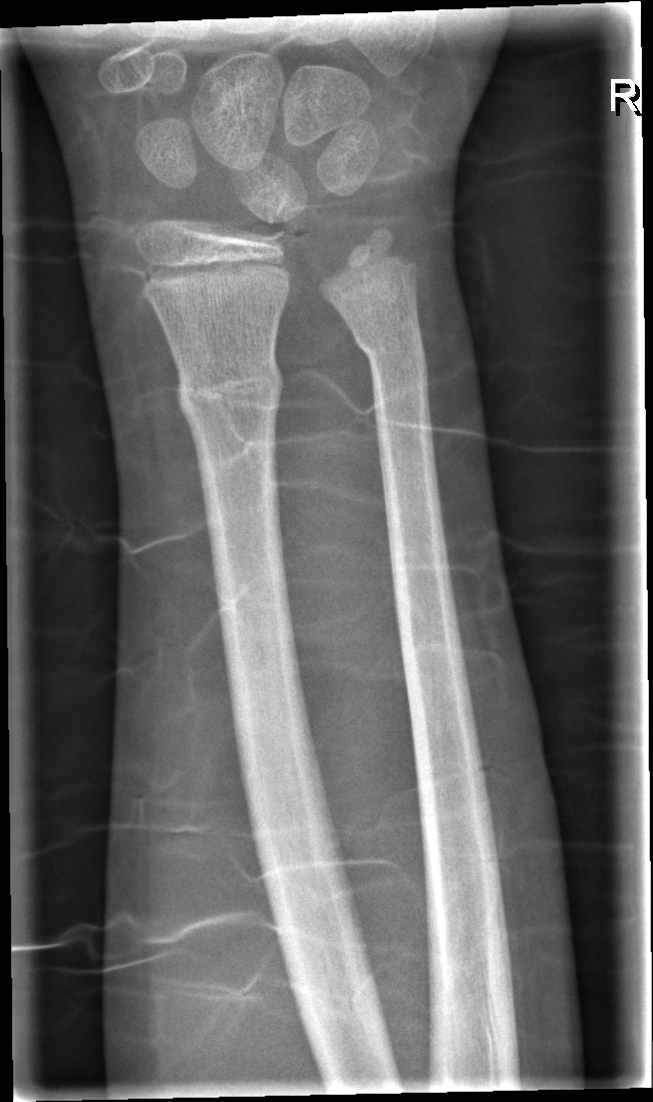
PA/AP; Rt wrist XR; image 94.0 mm wide:
Fracture: (172, 353, 287, 432) (347, 315, 431, 372).